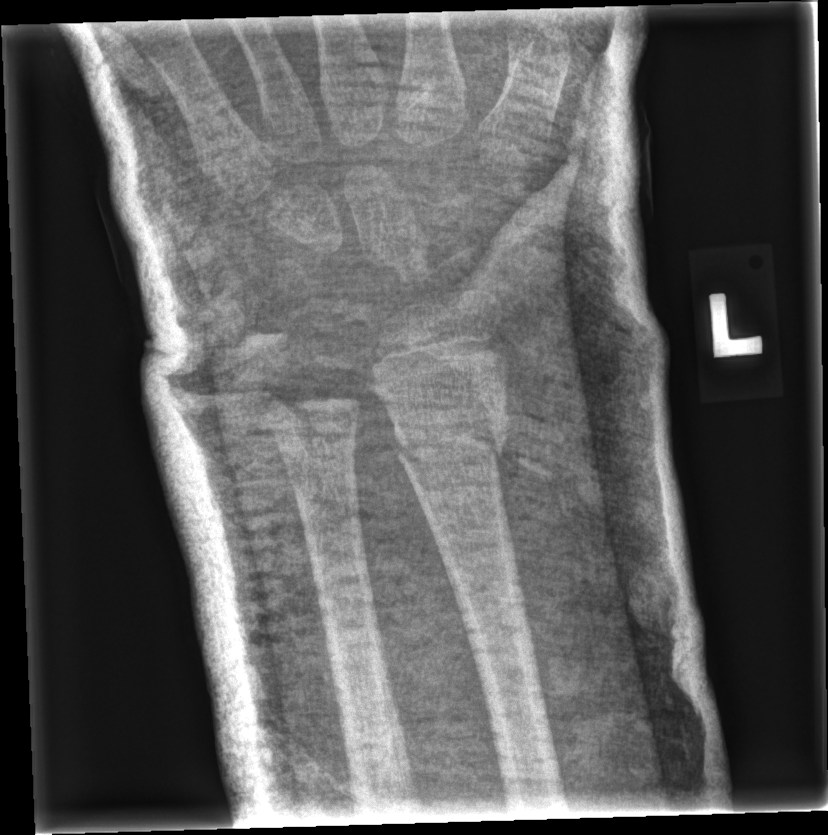

Left wrist plain film · posteroanterior view · pediatric patient (male, age 7.6) · follow-up · 828x835 —
Coordinates are [x1, y1, x2, y2] in image pixels.
Bone fracture — (left=389, top=402, right=516, bottom=471).
AO/OTA classification: 23r-M/3.1.